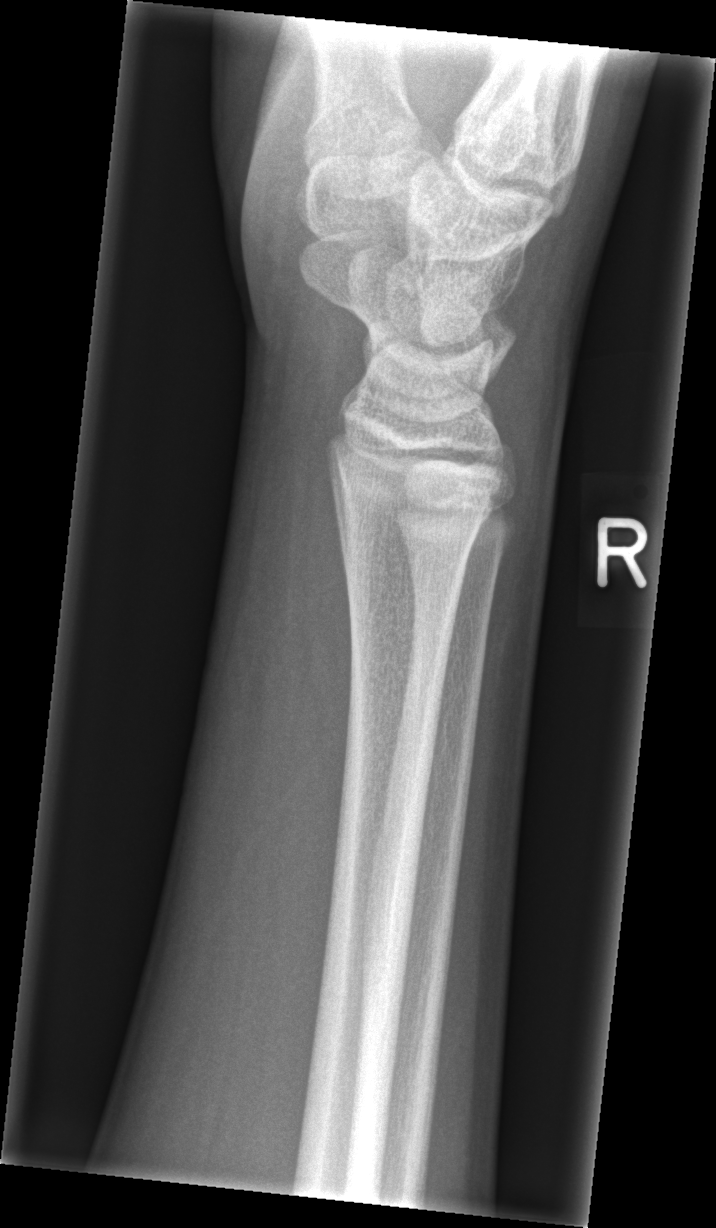 Lateral, Rt plain radiograph of the wrist, detector: Siemens —
{"fracture": "none labeled"}